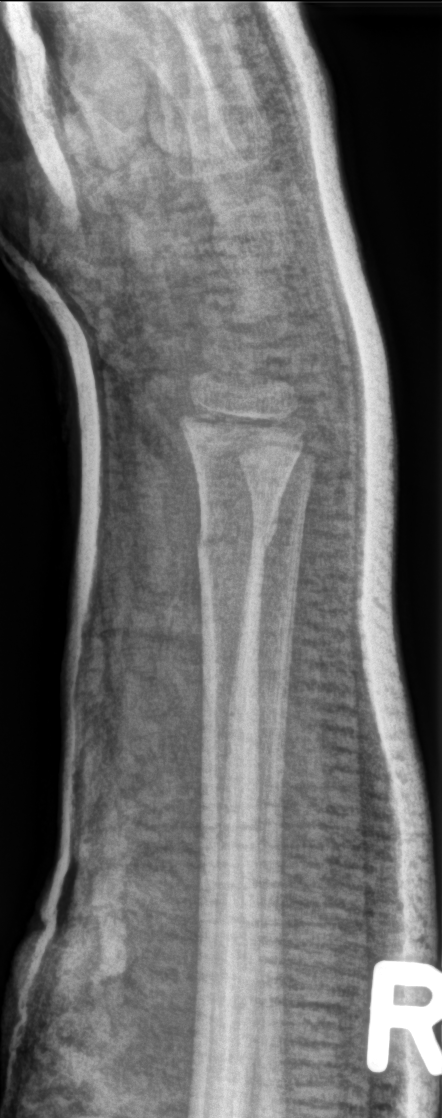

Rt wrist XR | lat | male, 8.8 yo | follow-up
* Coordinates are [x1, y1, x2, y2] in image pixels.
* AO/OTA classification: 23r-M/3.1.
* Bone fracture: (190, 503, 285, 566).